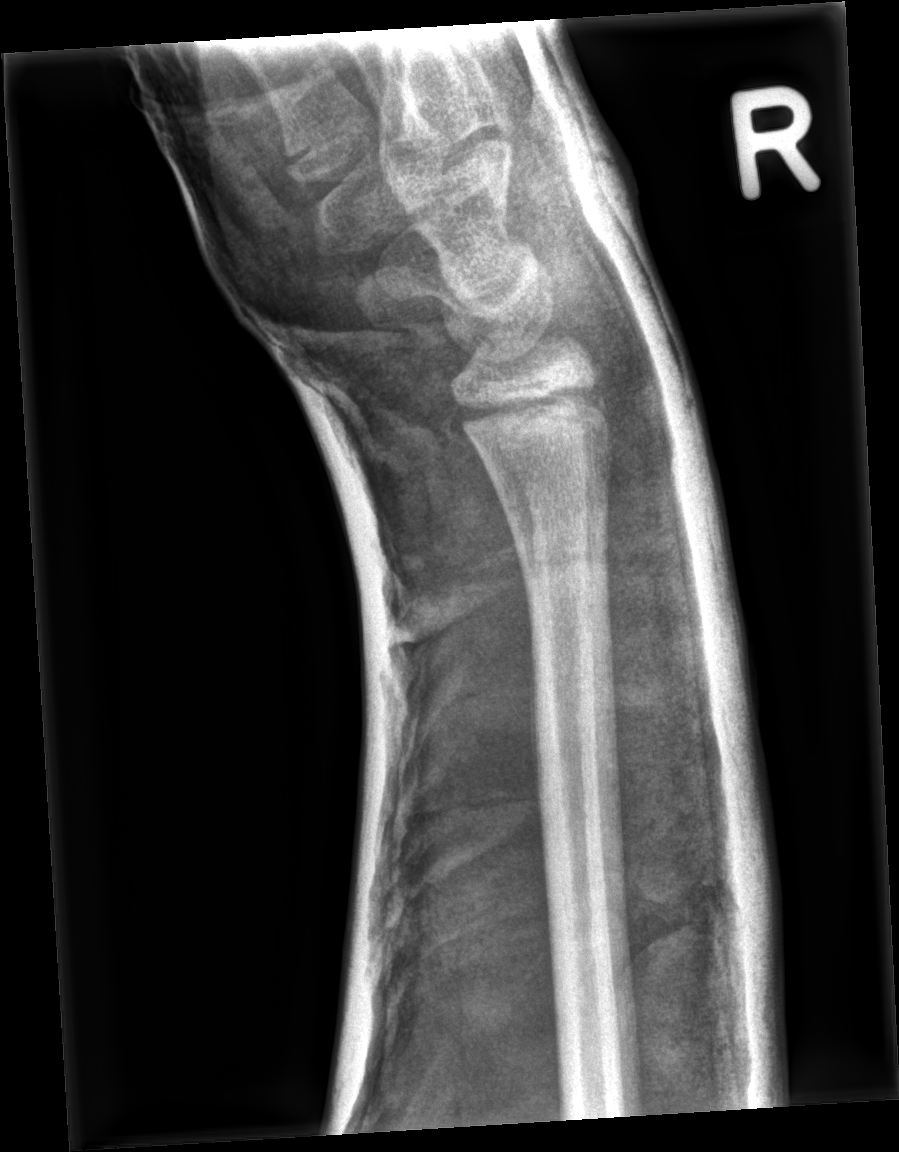 Lat projection | right wrist pediatric wrist radiograph | in cast | image width 129.5 mm | image size 899x1152
# pixel coordinates, top-left origin, xyxy
fracture: 1 @ (455, 381, 616, 453)
ao: 23r-E/2.1; 23u-E/7